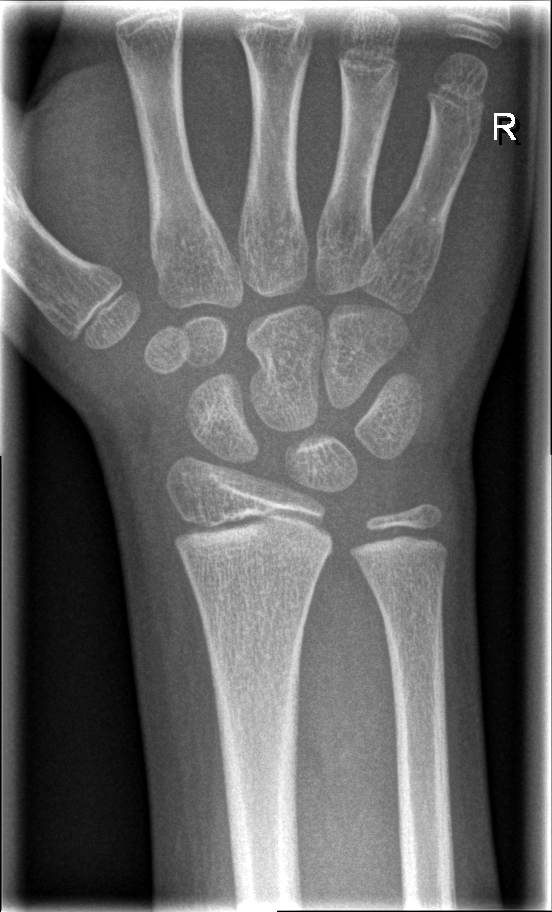 Rt wrist radiograph · AP · Siemens.
Fracture = none labeled